PA/AP view | left wrist XR | detector: Siemens | 444x808. 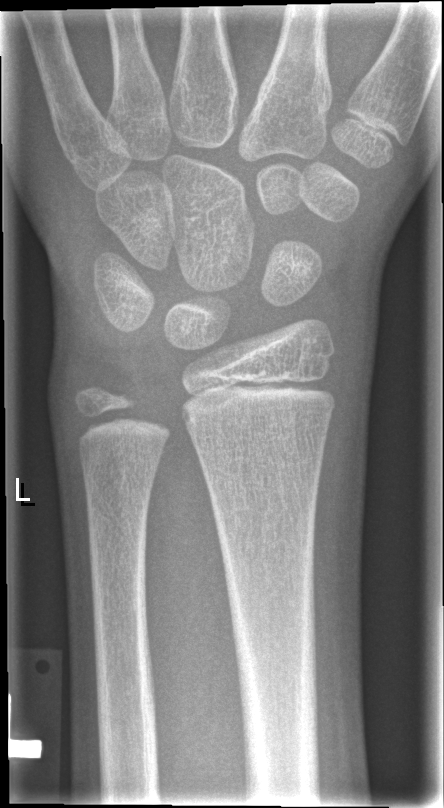
• No Fx annotated.